Left wrist plain film; lateral; follow-up: 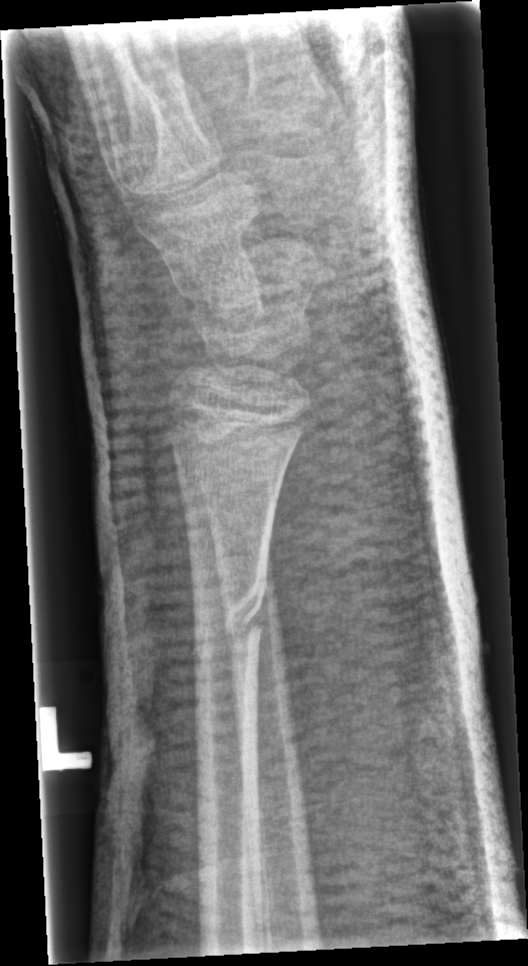

One fracture at 187,568,270,675.